AP projection; Rt wrist XR; pediatric patient (female, age 7.8); presentation radiograph —
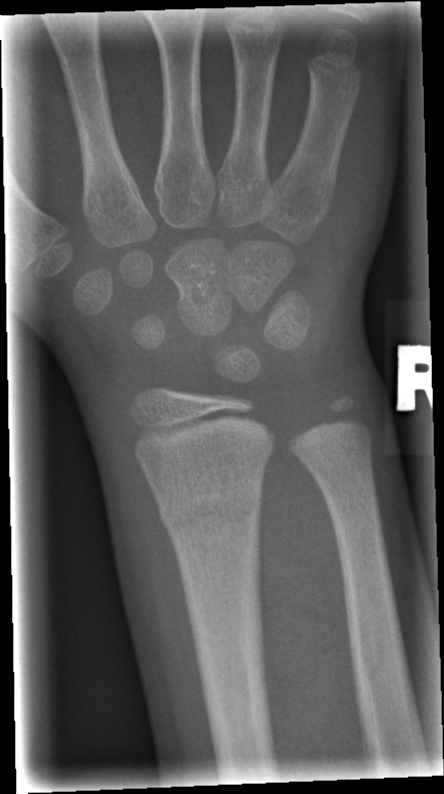
Q: What is the AO/OTA classification?
A: AO/OTA classification: 23r-M/3.1
Q: Fracture present?
A: Fracture identified at <158,476>-<266,539>